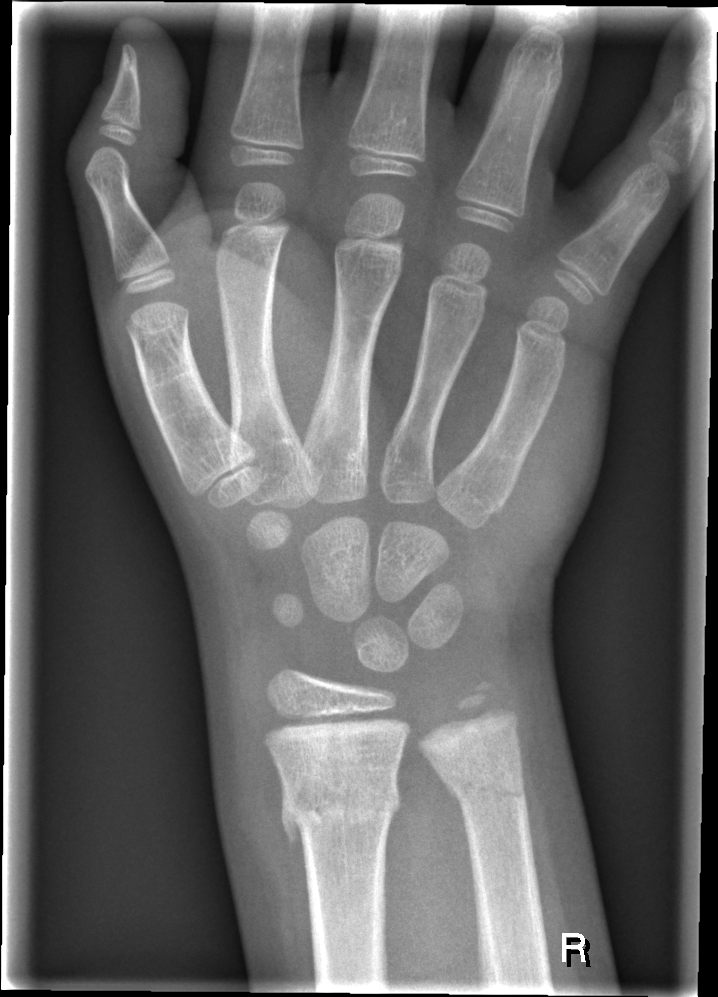

Rt wrist X-ray, PA/AP projection, age 6.8 y, male.
FINDINGS: Fx — [278, 769, 404, 844] [439, 765, 530, 814] [454, 675, 519, 731]. Fracture classified AO/OTA 23-M/2.1; 23u-E/7.